Lateral projection; right wrist plain radiograph of the wrist; 11.1-year-old female.
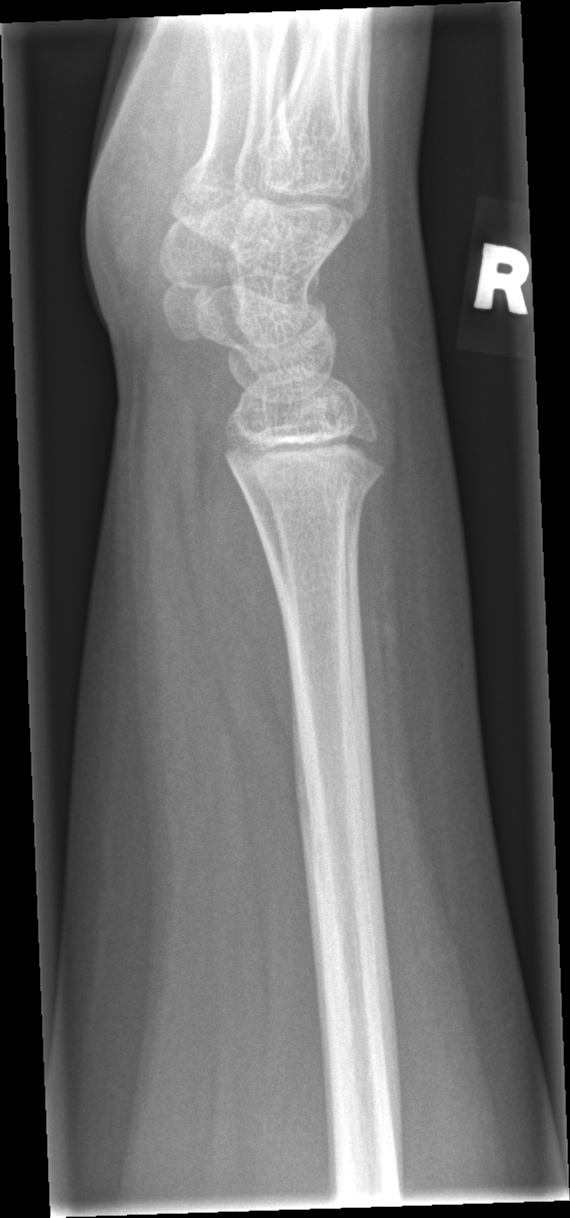

- Boxes as x1,y1,x2,y2 (top-left / bottom-right, pixel units).
- Pronator quadratus fat-pad sign: [191, 435, 291, 749].
- Fracture: [237, 460, 389, 523].